Left wrist X-ray · lateral · 17y F · 457x1120 —

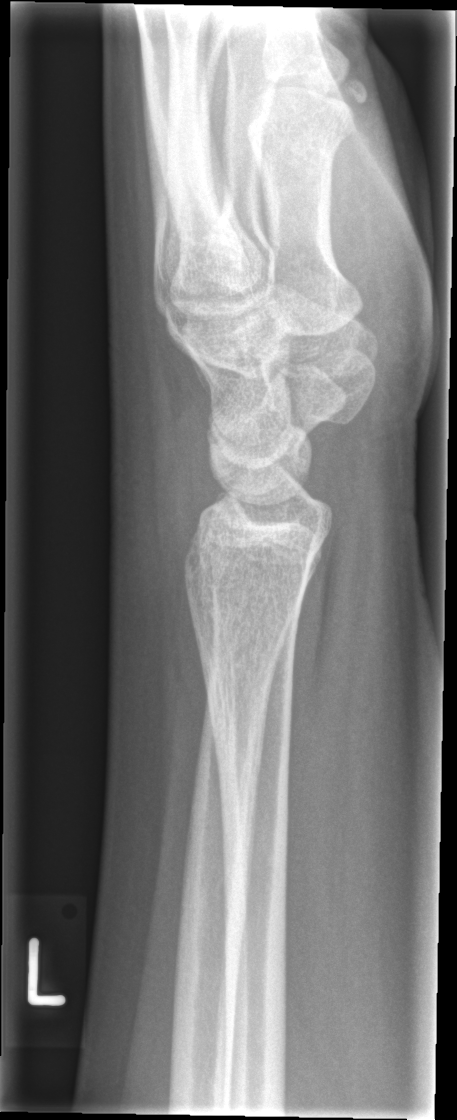
{
  "fracture": "none labeled"
}